Lateral view | Lt wrist radiograph | Siemens | 397 by 626 pixels:

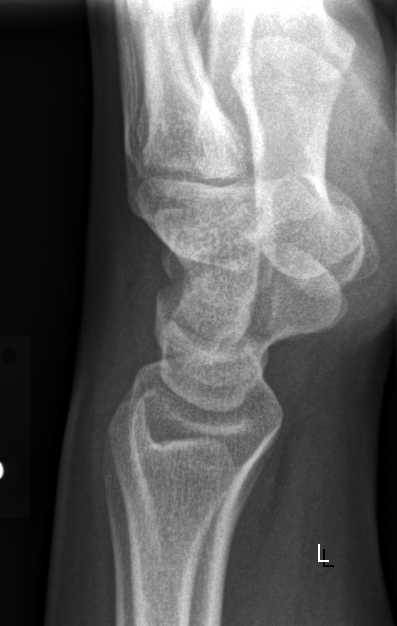
- Fracture: none labeled.